Right wrist plain film · posteroanterior view · male, 11.3 yo · presentation radiograph · 669 by 1020 pixels:

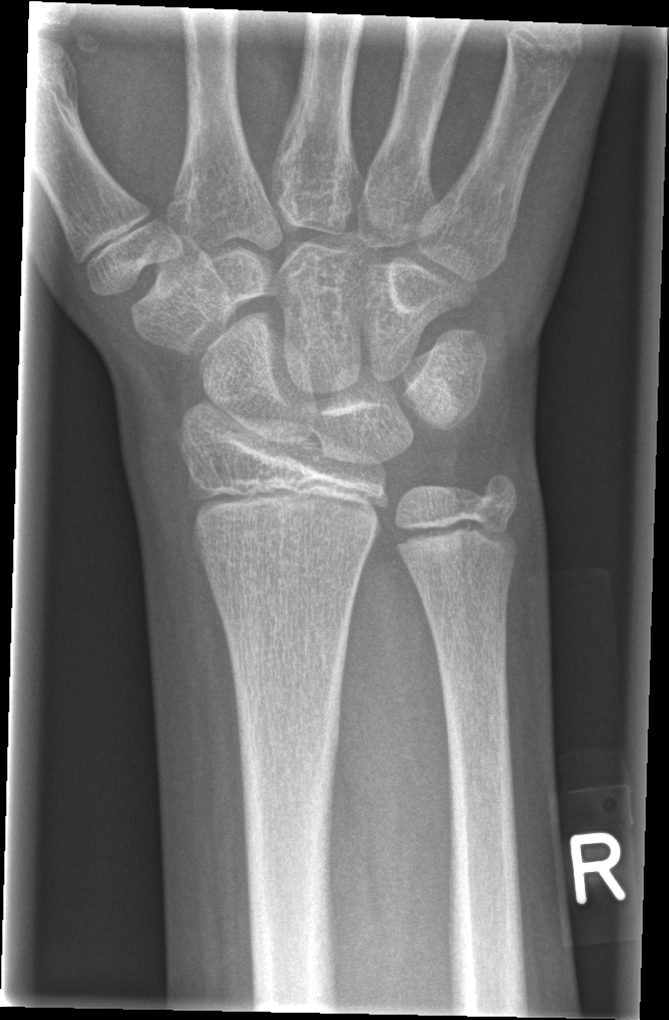
No fracture annotation.